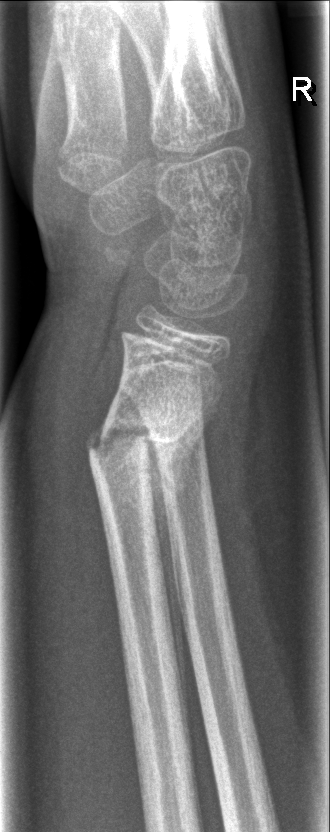 Right plain radiograph of the wrist · lateral · image width 47.5 mm —
{
  "osteopenia": "present",
  "periostealreaction": "2 @ [144, 390, 223, 744]; [84, 412, 109, 453]",
  "fracture": "1 @ [86, 400, 204, 478]"
}